Lt wrist plain film · lateral view.

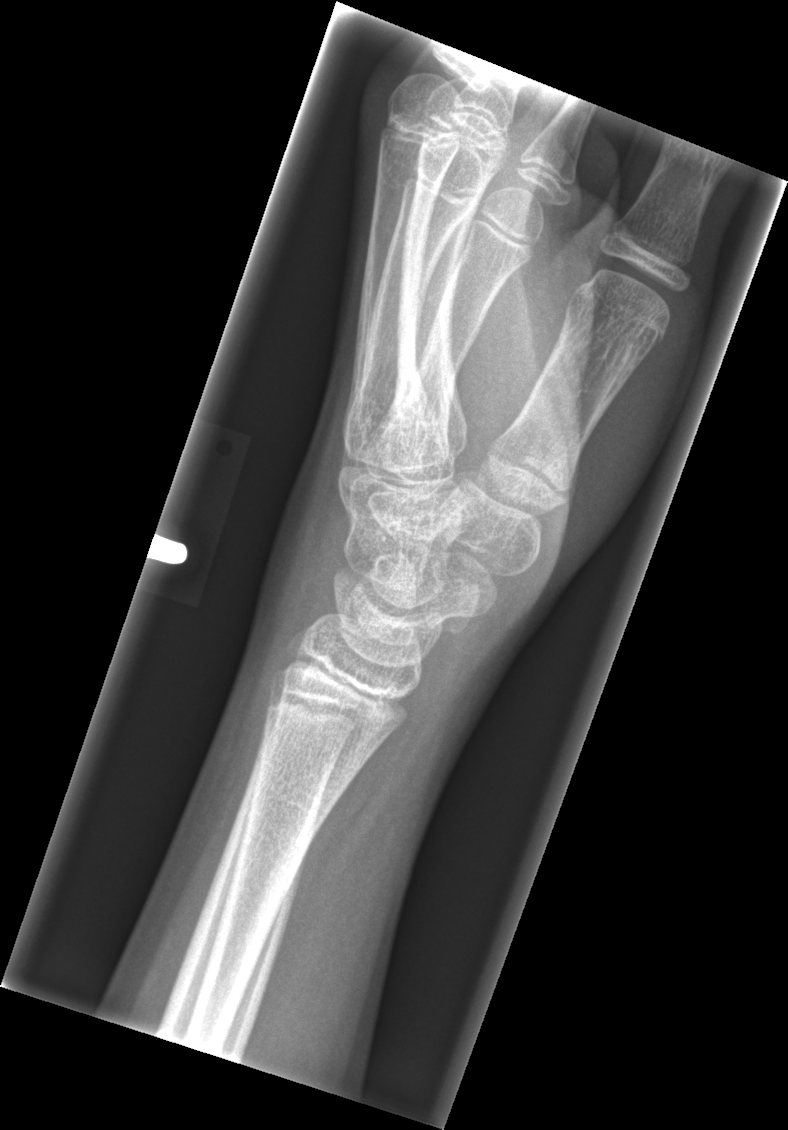 No fracture bounding box.